Lateral, left wrist plain film, 462x1184:
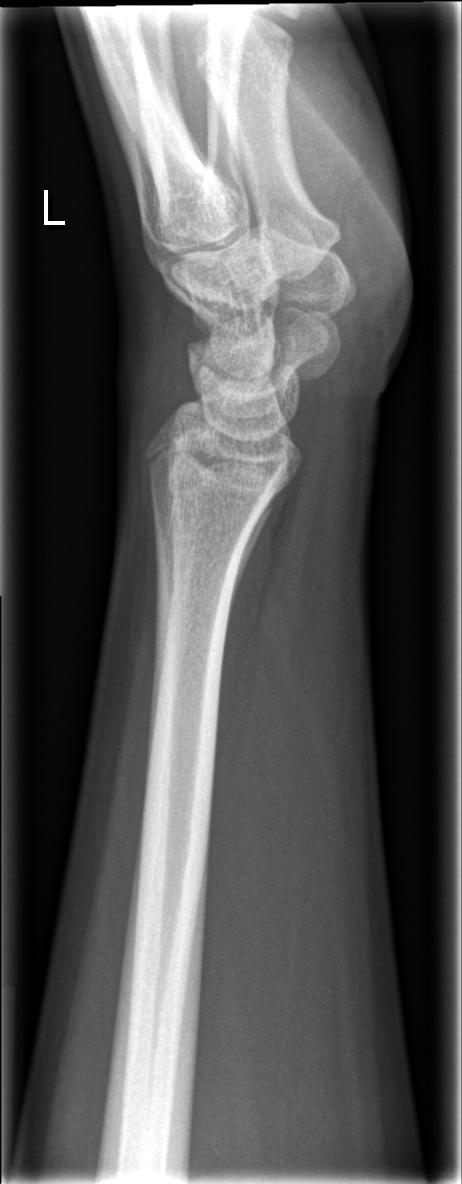

Q: Locate any fractures.
A: Fracture: none labeled